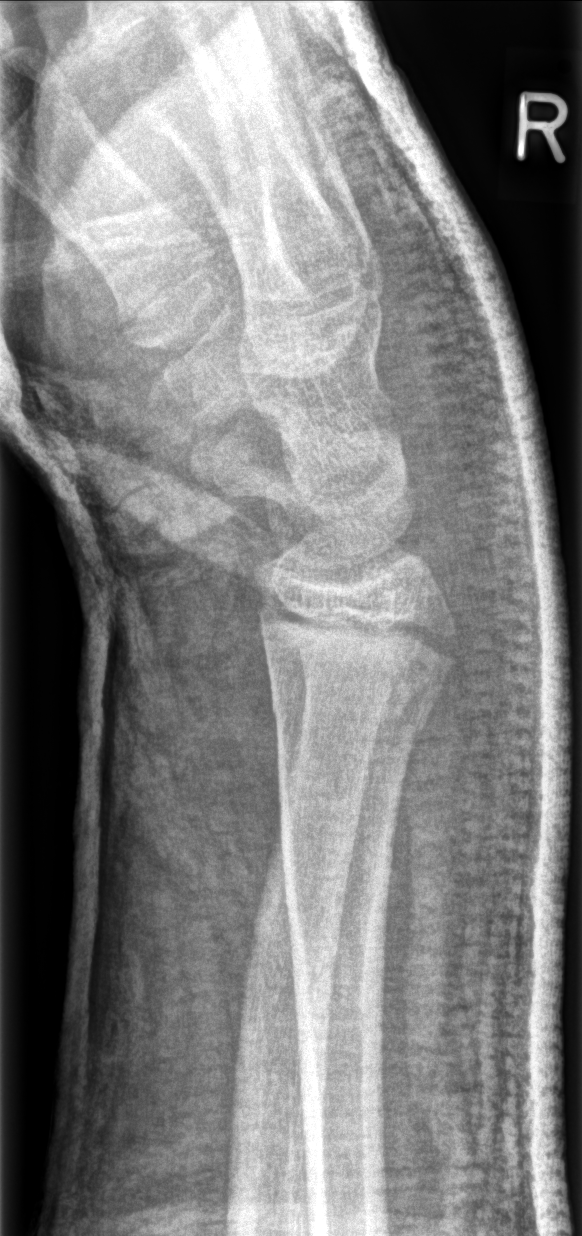

R pediatric wrist radiograph; lateral; pediatric patient (boy, age 11.5); imaged through cast; image width 83.8 mm —
bone fracture = 1 @ 265 634 456 749